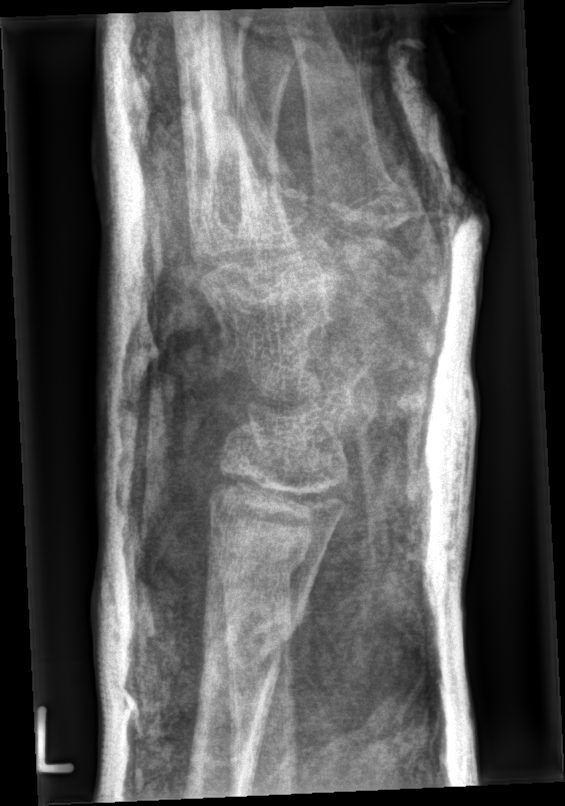

Lat projection | left wrist X-ray | female, 10.3 yo | imaged through cast | detector: Siemens.
Fractures — 197,591,312,682 | 202,516,314,593.
AO/OTA classification: 23r-M/3.1; 23u-M/2.1.